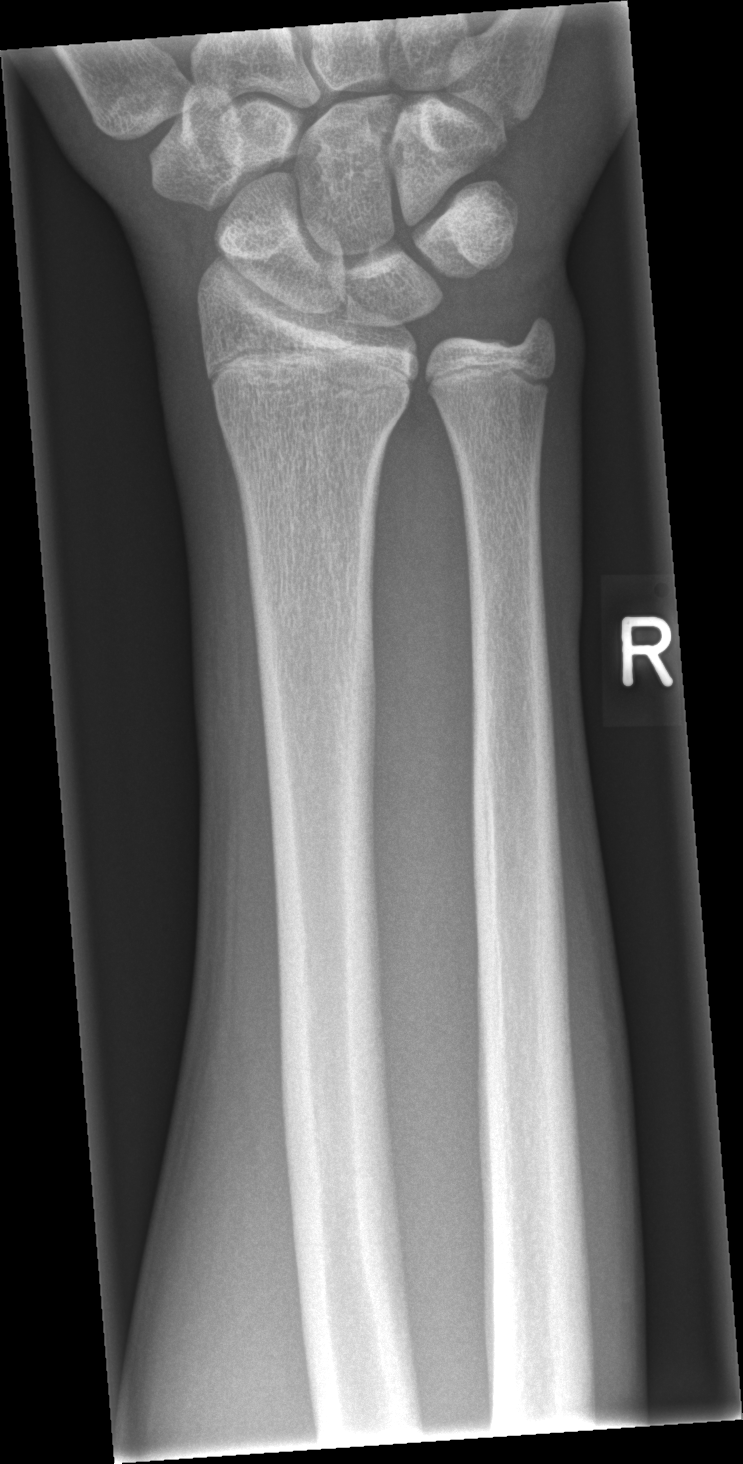
Right wrist plain film, AP, age 16.7 y, male, image width 107.0 mm
fracture: none labeled